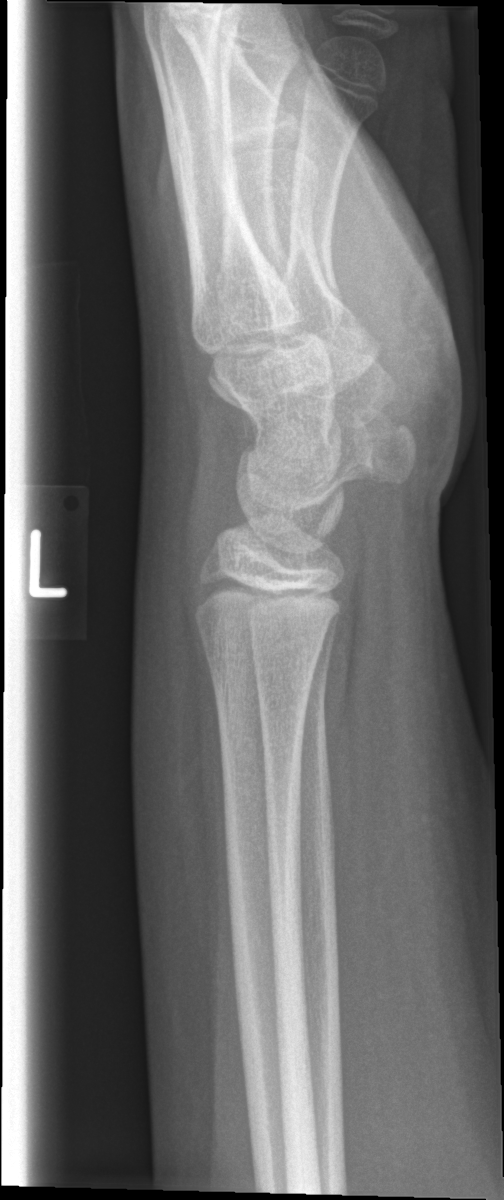

Lat view, left wrist XR:
Fracture: none labeled.